Posteroanterior · L plain radiograph of the wrist · 4.4y M. 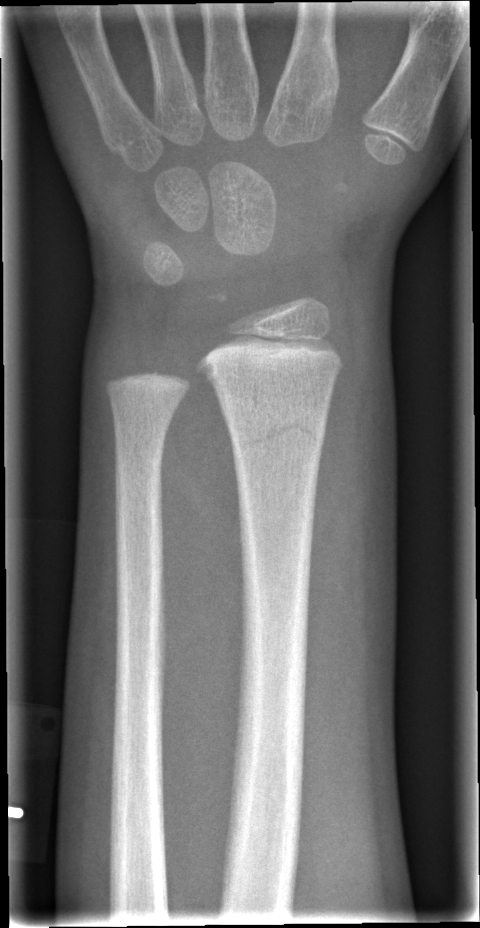

Bone fracture = <229,411>-<329,467>